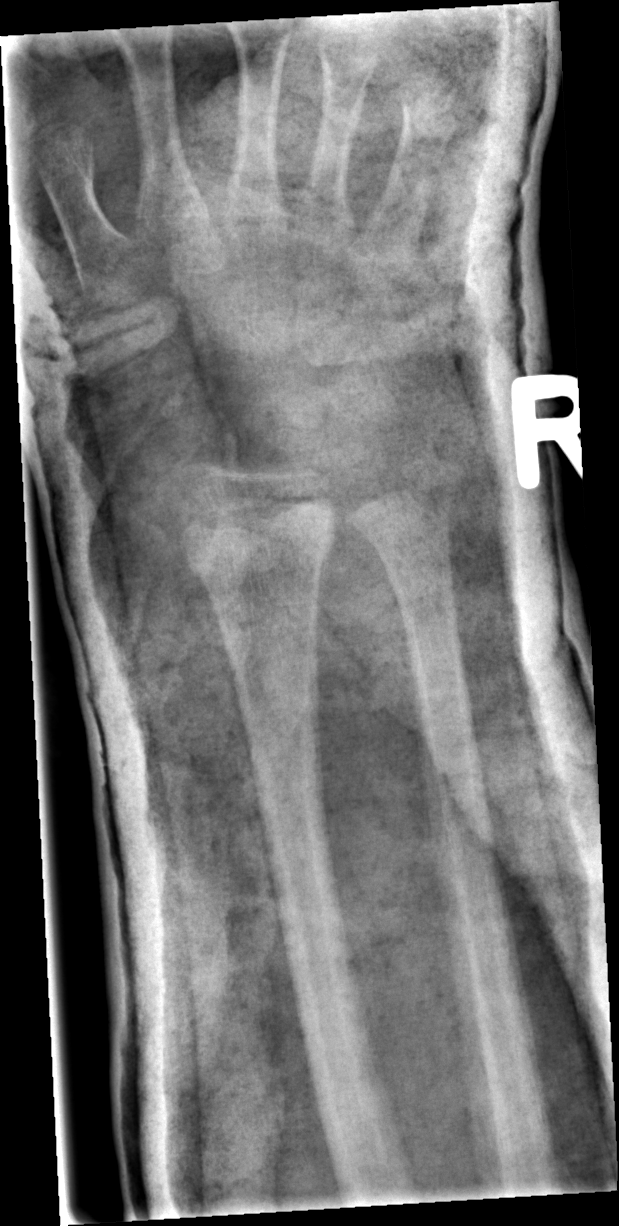

Posteroanterior view | R plain radiograph of the wrist | male, 8.8 yo | follow-up | in cast | image width 89.1 mm:
Fracture: 1 @ 179 518 343 585
AO code: 23r-E/2.1